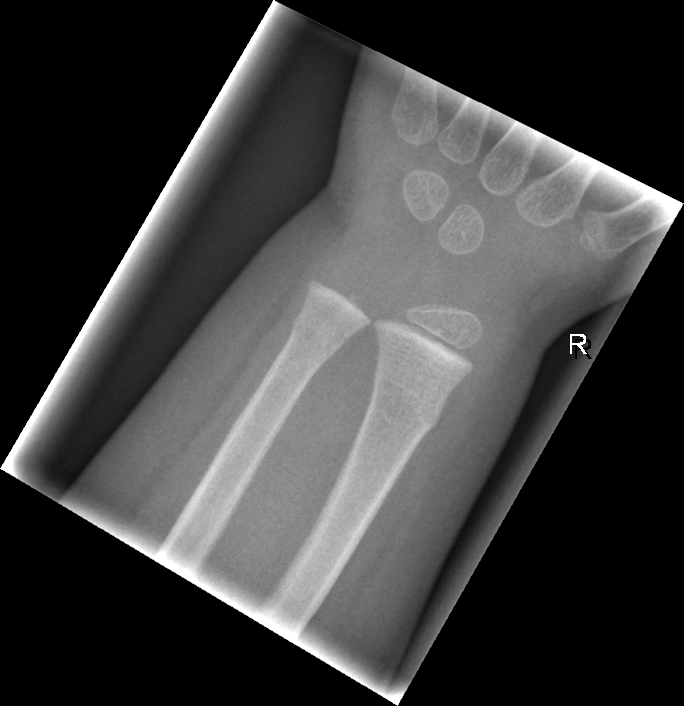

R plain radiograph of the wrist | AP view.
FINDINGS — Fx: (left=365, top=384, right=445, bottom=435); (left=288, top=315, right=346, bottom=359). AO/OTA classification: 23-M/2.1.